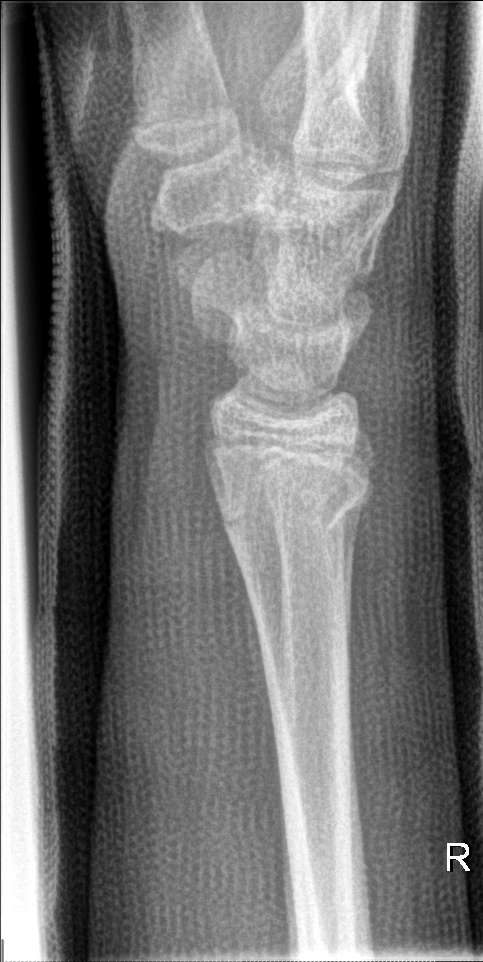

Right wrist radiograph, lateral view.
Fx — [214, 460, 373, 553].
AO code 23r-M/3.1; 23u-E/7.